Rt pediatric wrist radiograph · lateral view · pediatric patient (male, age 11.6) · image 64.1 mm wide —

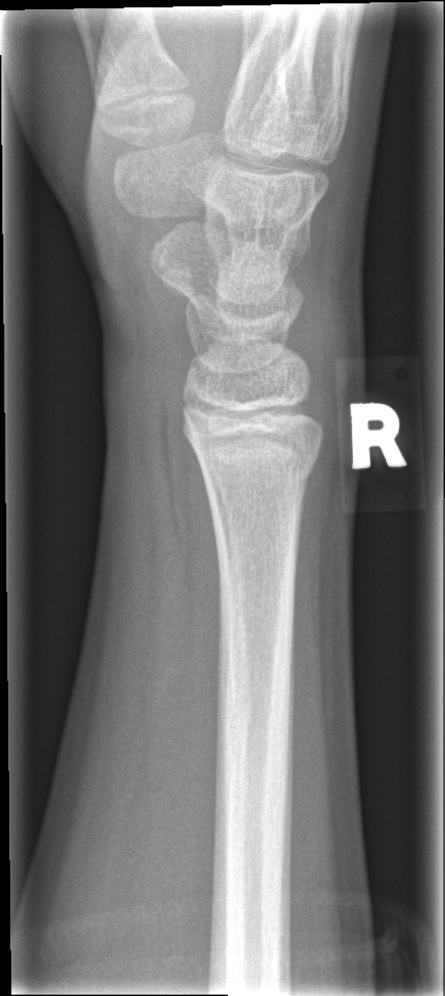
One fracture at 193 438 326 512. AO/OTA classification: 23r-M/2.1.